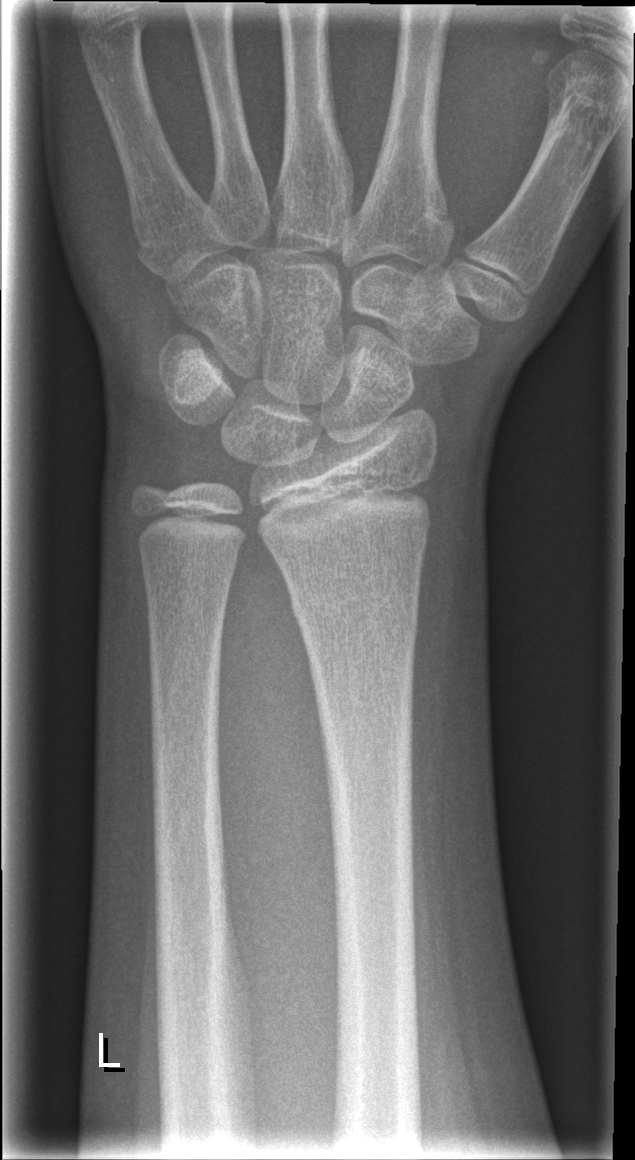
Frontal projection, L pediatric wrist radiograph:
  ao: 23r-M/2.1
  fracture: bbox(286, 583, 424, 648)